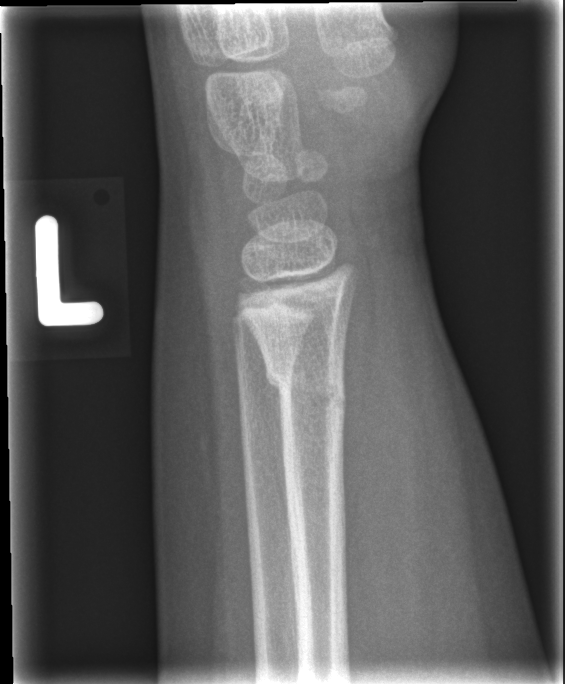 Left wrist radiograph | lateral projection | age 8.6 y, male | image width 81.4 mm —
FINDINGS — (boxes as x1,y1,x2,y2 (top-left / bottom-right, pixel units)) Fx: <262,355>-<351,420>. AO/OTA classification: 23r-M/3.1.